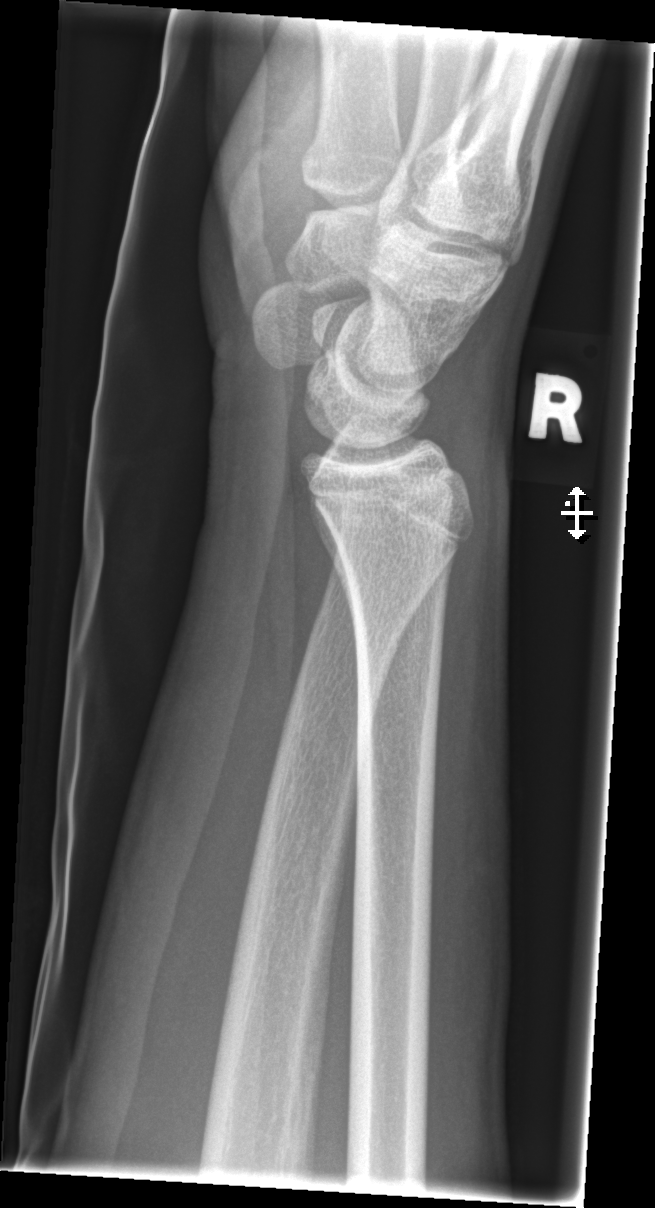
Lateral projection · right wrist plain film · boy, 17.7 yo · diagnosis uncertain —
Boxes as x1,y1,x2,y2 (top-left / bottom-right, pixel units).
No fracture bounding box.
Bone variant: bbox(274, 432, 484, 784).